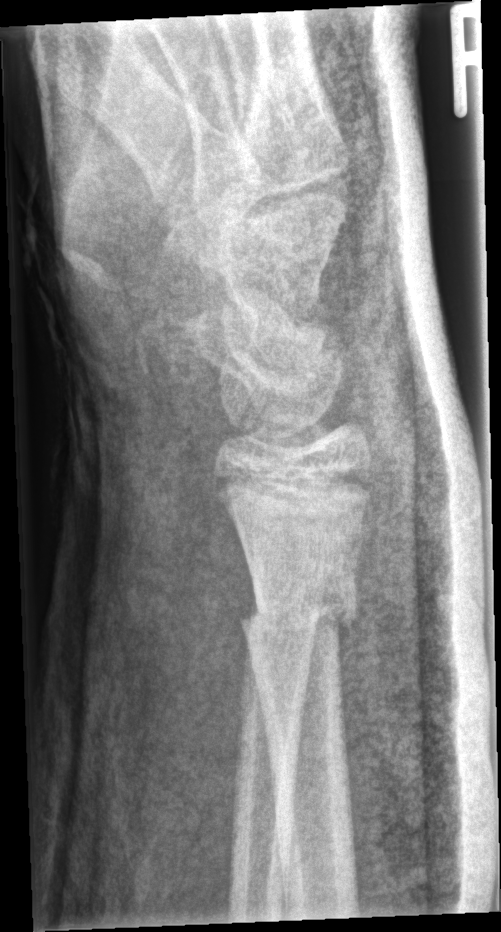
Lat projection, right wrist plain film, 14.3-year-old male, imaged through cast —
(pixel coordinates, top-left origin, xyxy)
fracture = 1 @ (237, 575, 363, 652)
AO classification = 23r-M/3.1; 23u-E/7